PA/AP projection, left wrist X-ray, pediatric patient (boy, age 11), 79.8 mm image width.
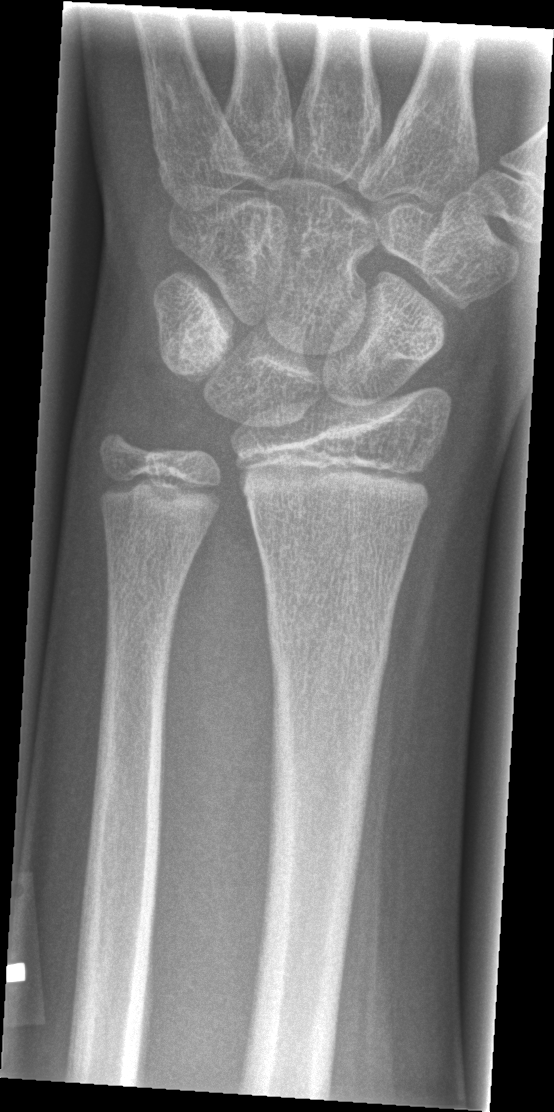

• AO/OTA classification: 23r-M/2.1.
• Fx identified at 264 594 393 682.